Left plain radiograph of the wrist · lat · cast present. 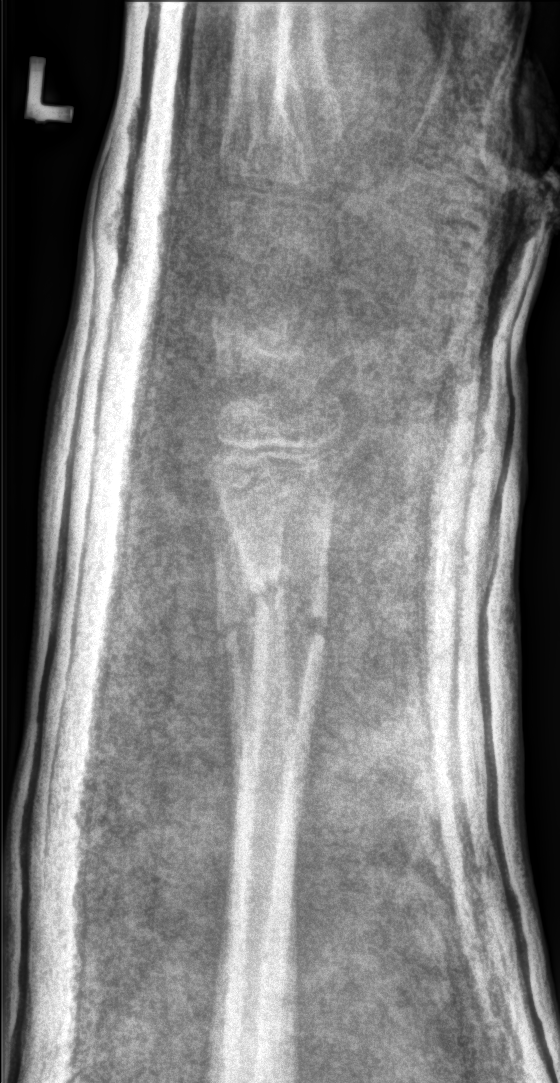
Pixel coordinates, top-left origin, xyxy.
Bone fracture: bbox(234, 557, 335, 667).